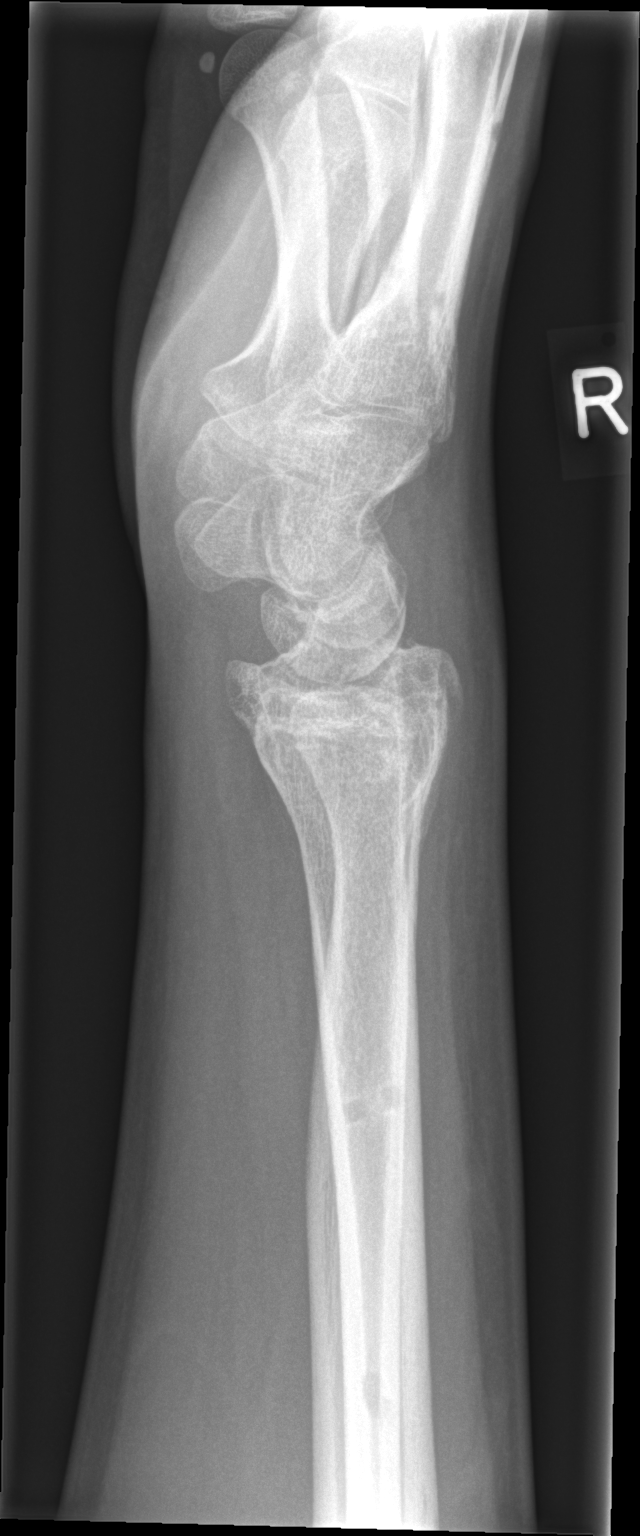 Rt wrist XR, lat, age 15.6 y, male, acquired on Siemens, 640 x 1536 px
Pixel coordinates, top-left origin, xyxy. Fracture: <241,672>-<460,823>. AO code 23r-E/4.2; 23u-E/7. Bone anomaly identified at <347,1353>-<436,1464>, <326,1074>-<416,1134>.